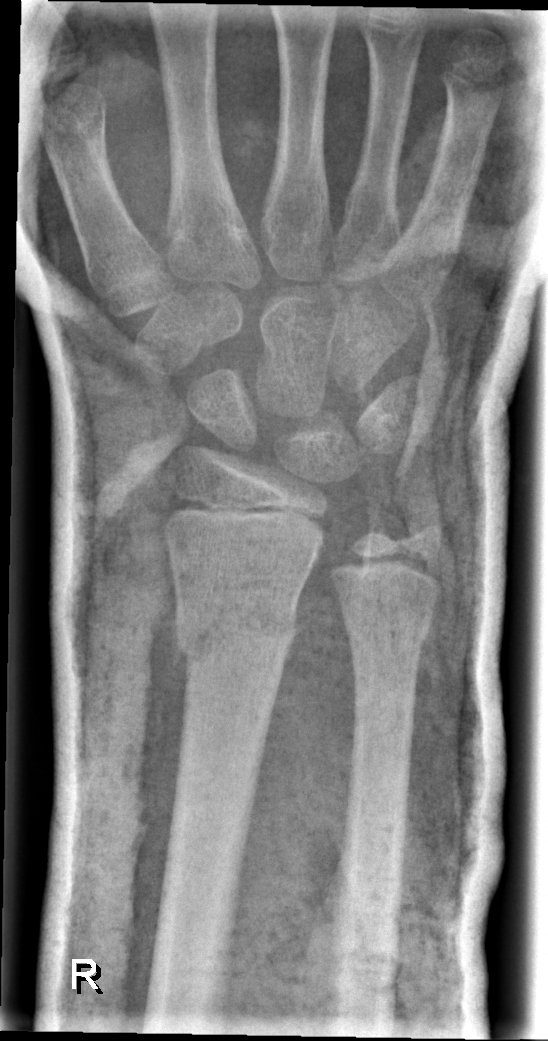

PA · right wrist X-ray · girl, 8.6 yo · cast in situ · detector: Siemens:
FINDINGS: Bone fractures — [x1=172, y1=592, x2=302, y2=672] [x1=338, y1=598, x2=434, y2=655].